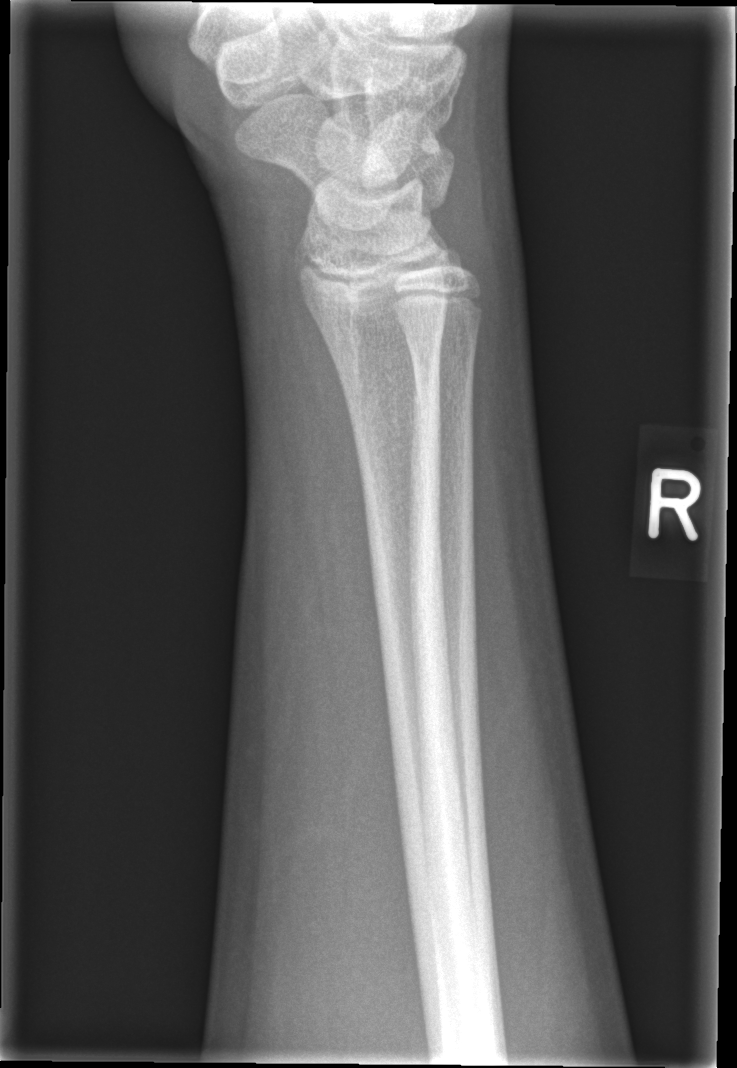

Right wrist plain film | lat projection | 13.3-year-old female:
fracture: none labeled